PA view; right wrist plain film; pediatric patient (boy, age 15); presentation radiograph:
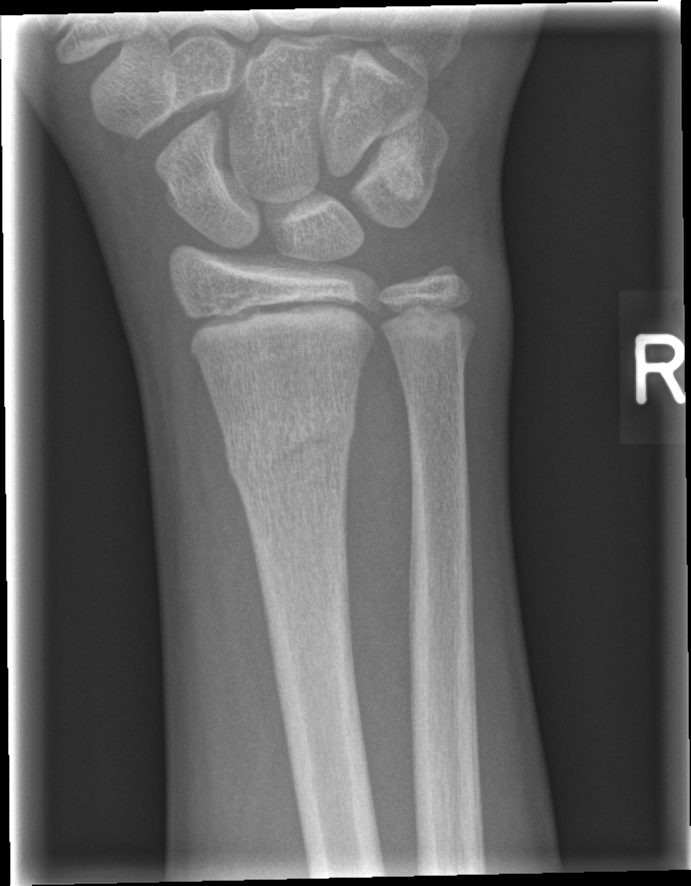

Bounding boxes in image-pixel xyxy.
One fracture at <221,399>-<361,513>.